Lateral projection | Rt wrist plain film | follow-up —

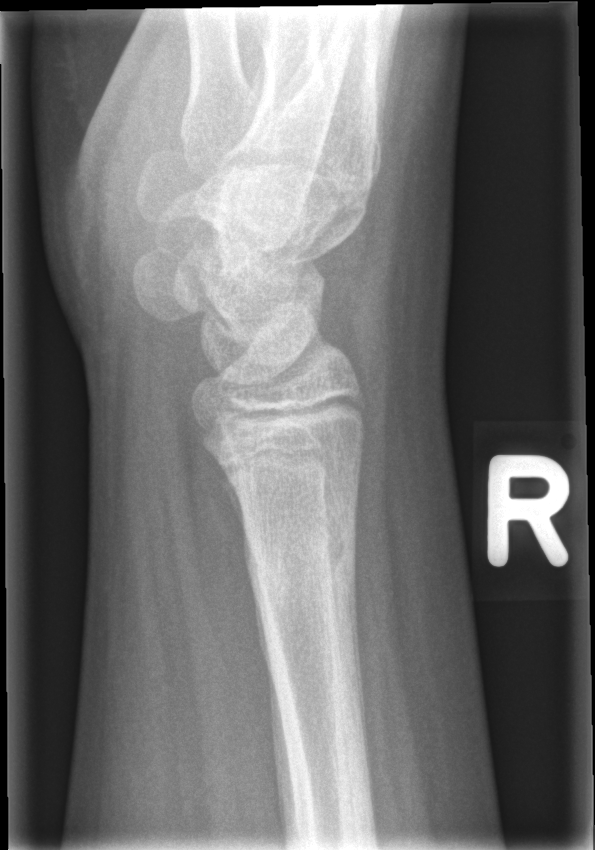 FINDINGS — Bone fracture identified at 242,507,362,632. Periosteal reaction — 348,556,371,799. AO/OTA classification: 23r-M/3.1; 23u-E/7.